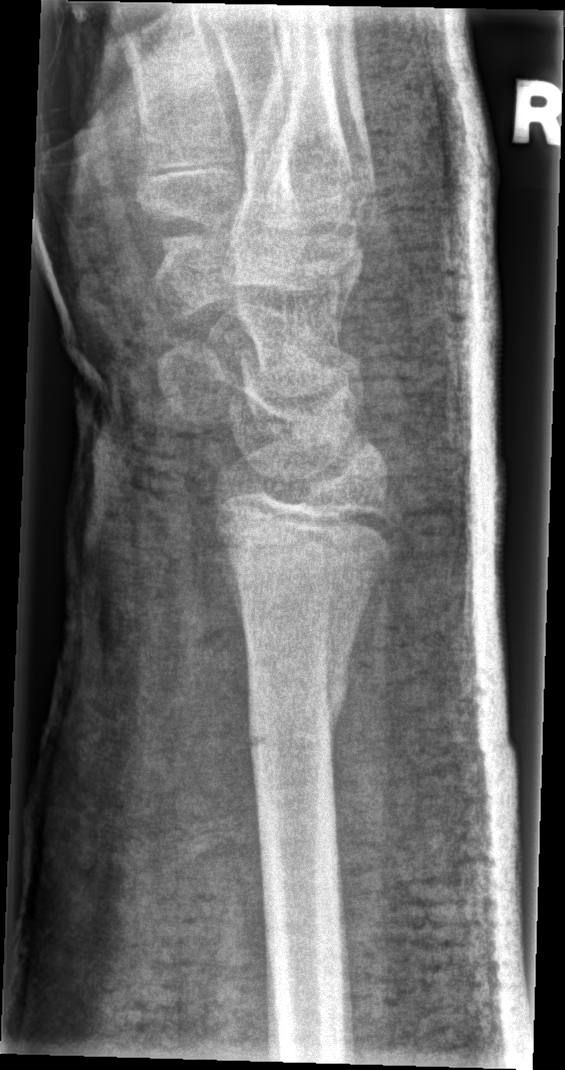

Rt plain radiograph of the wrist; lat projection; pediatric patient (boy, age 13.2)
(boxes as x1,y1,x2,y2 (top-left / bottom-right, pixel units))
bone fracture = 1 @ 247 663 352 758